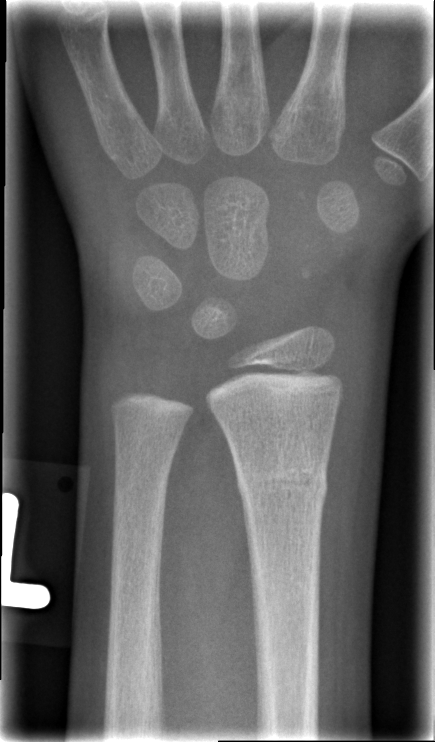

Lt pediatric wrist radiograph | frontal | pediatric patient (male, age 6.7) | 435 x 742 px.
Findings: (pixel coordinates, top-left origin, xyxy) AO/OTA classification: 23r-M/2.1. One Fx at [x1=234, y1=448, x2=331, y2=507].